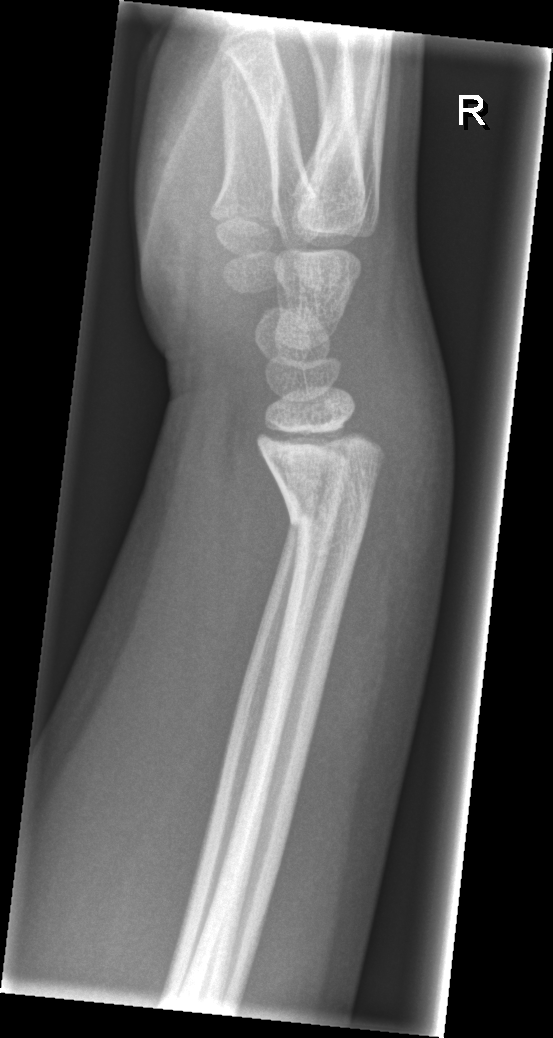
R wrist radiograph · lat view:
FINDINGS — Pronator sign — [x1=199, y1=405, x2=290, y2=799]. Soft-tissue swelling: [x1=341, y1=246, x2=457, y2=563]. AO code 23r-E/2.1; 23u-M/2.1. Bone fracture identified at [x1=250, y1=420, x2=390, y2=552].